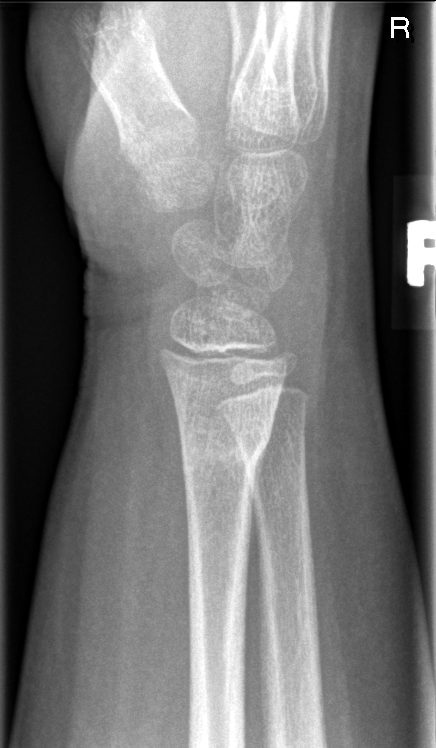

Right plain radiograph of the wrist; lat; follow-up:
• Pixel coordinates, top-left origin, xyxy.
• AO code 23r-M/2.1.
• Osteopenia.
• Fx: 175 417 277 487.